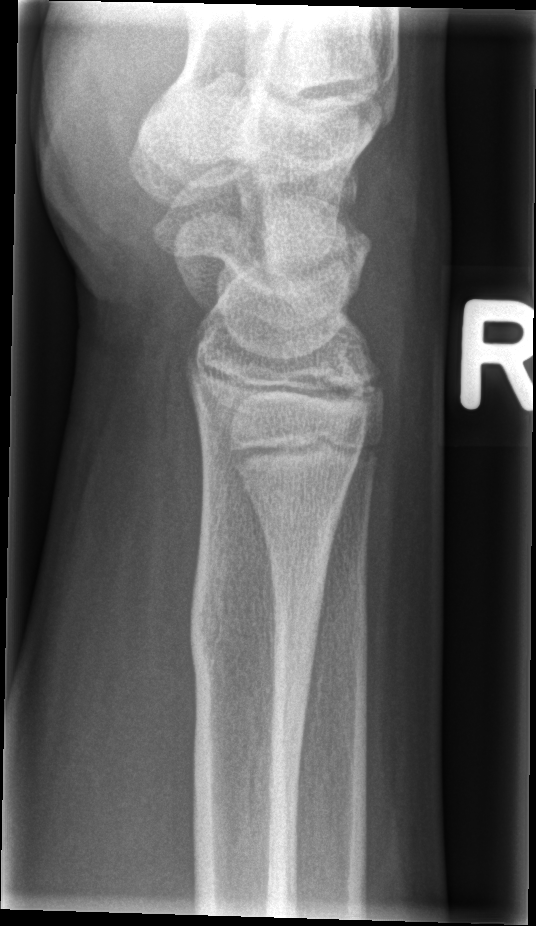

Lateral projection | right wrist XR | age 14.5 y, boy | subsequent exam | Siemens
Boxes as x1,y1,x2,y2 (top-left / bottom-right, pixel units). Fractures — [182, 501, 345, 686]; [333, 349, 390, 412].